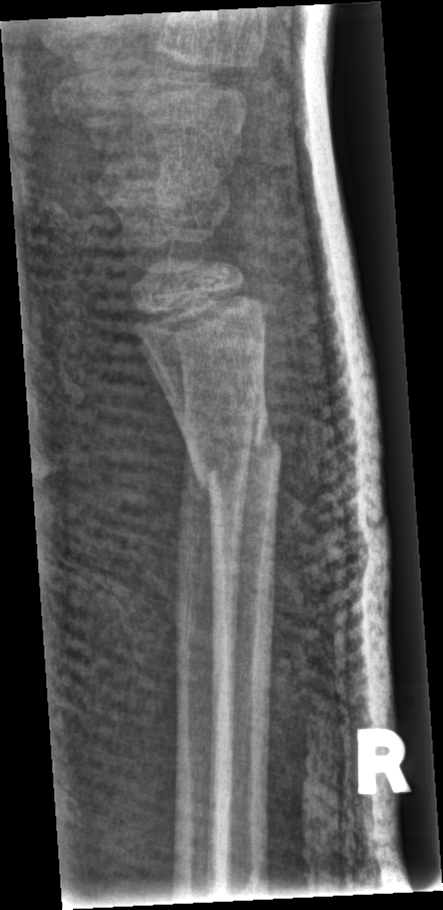

Rt pediatric wrist radiograph | lat projection | 9.7-year-old male | cast present | 443 x 910 px.
* Fracture — bbox(184, 424, 286, 506).